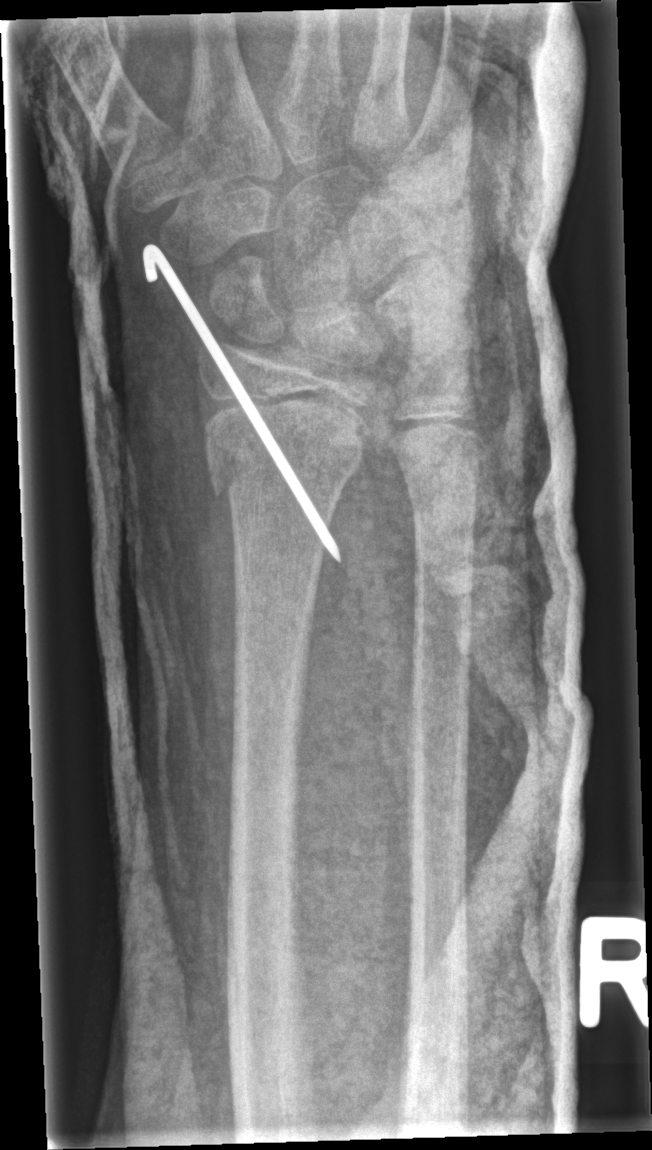 R pediatric wrist radiograph, AP, female, 10.4 yo, cast in situ —
metallic hardware: 1 @ (140, 239, 345, 568)
bone fracture: 1 @ (201, 405, 373, 502)